AP · Rt wrist radiograph: 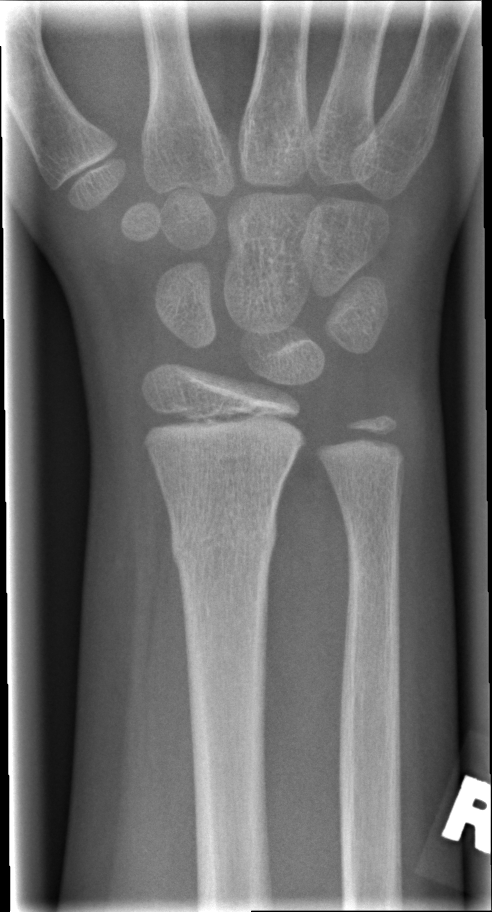

• Bounding boxes in image-pixel xyxy.
• One bone fracture at bbox(166, 507, 280, 573).
• AO code 23r-M/2.1.